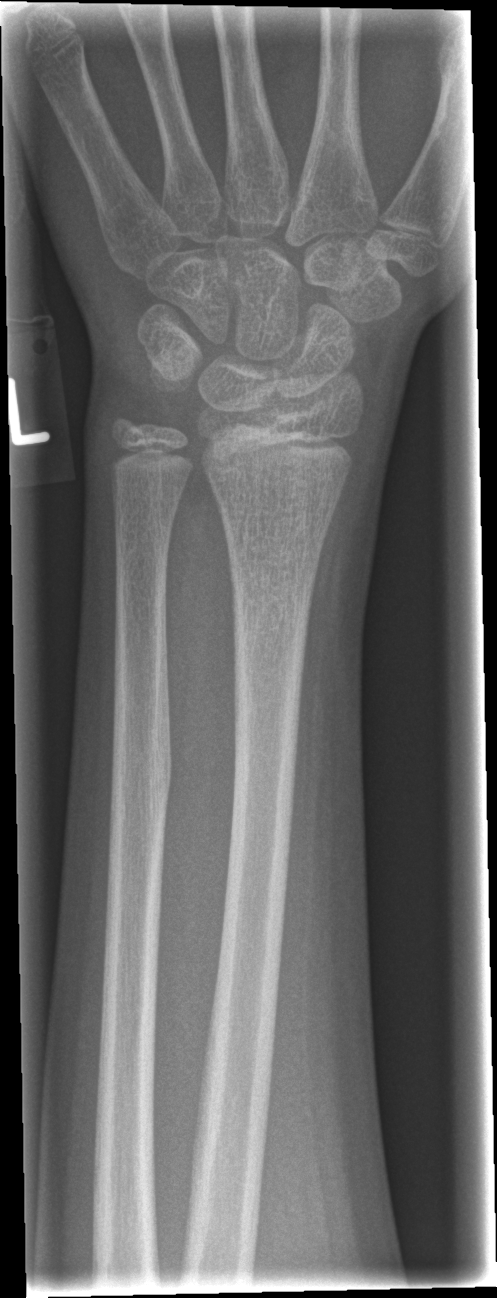
PA/AP; L pediatric wrist radiograph; girl, 10 yo; initial study; 71.6 mm image width
No fracture bounding box.